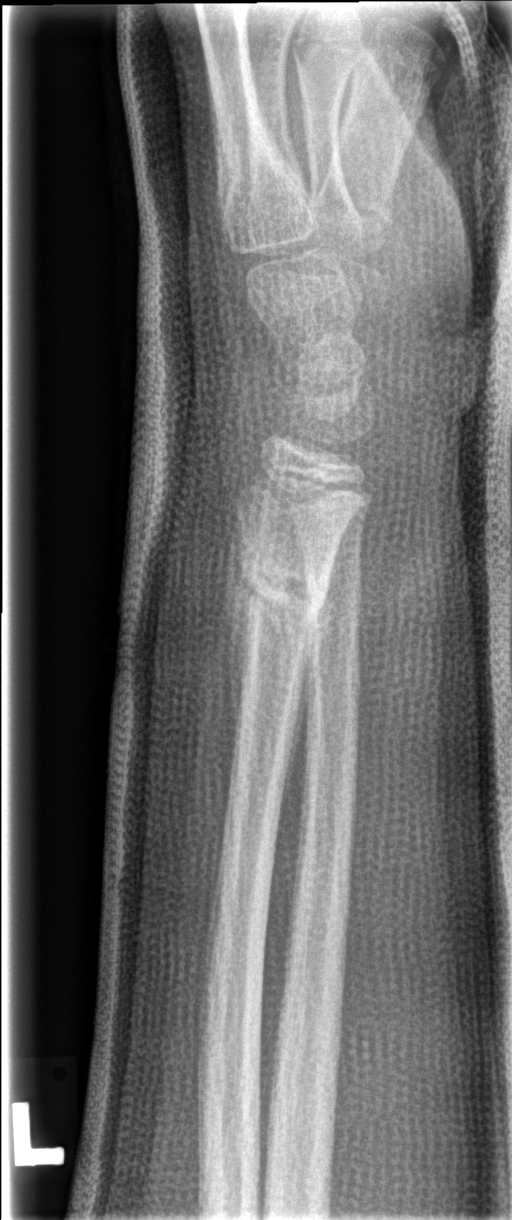

Lat view · Lt wrist XR · 8.1y M · imaged through cast · Siemens —
FINDINGS: AO/OTA classification: 23r-M/3.1. Periosteal thickening — bbox(225, 504, 252, 756). One fracture at bbox(233, 551, 332, 646).